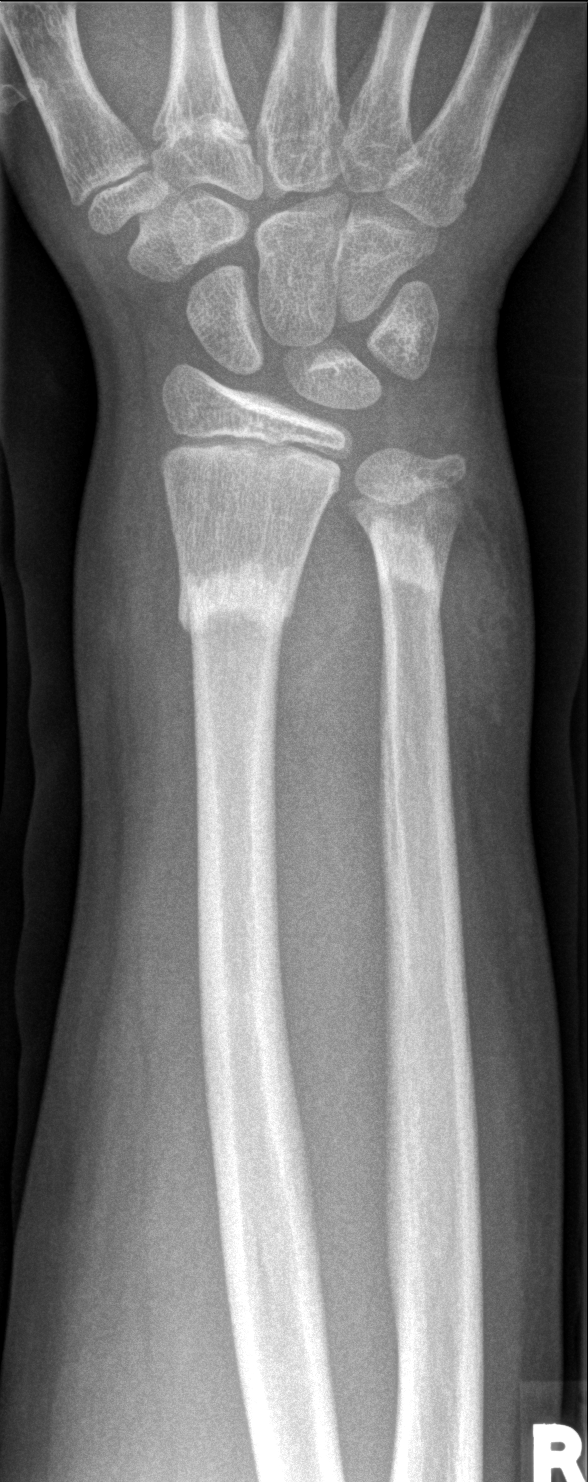
Right wrist plain film; AP view; 84.7 mm image width:
FINDINGS: (pixel coordinates, top-left origin, xyxy) Soft tissue abnormality — bbox(72, 426, 193, 710), bbox(441, 497, 544, 743). Fx identified at bbox(172, 550, 302, 633) bbox(360, 513, 451, 600).